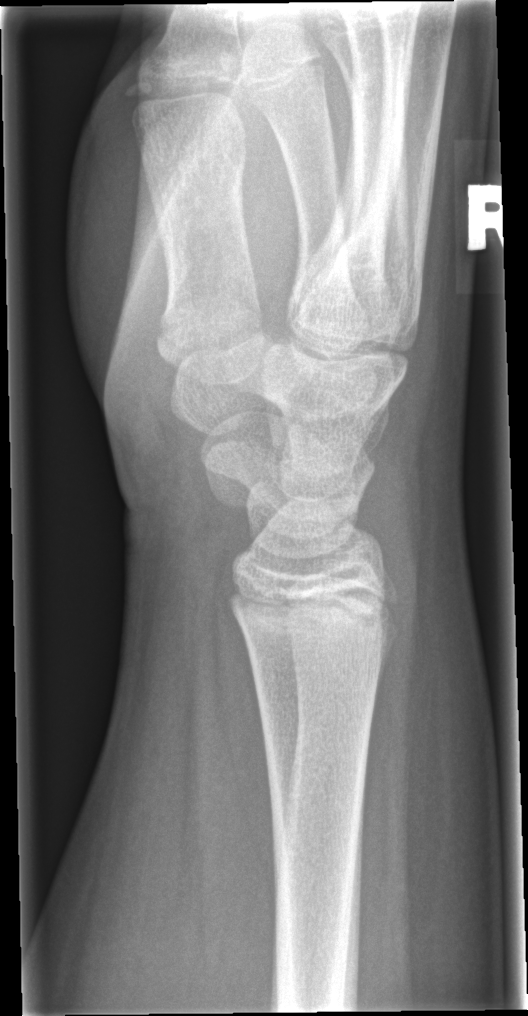

Rt plain radiograph of the wrist; lat; male, 12.8 yo:
bone fracture: none labeled